Left wrist plain film, posteroanterior view, 8.2-year-old boy, 492 by 742 pixels. 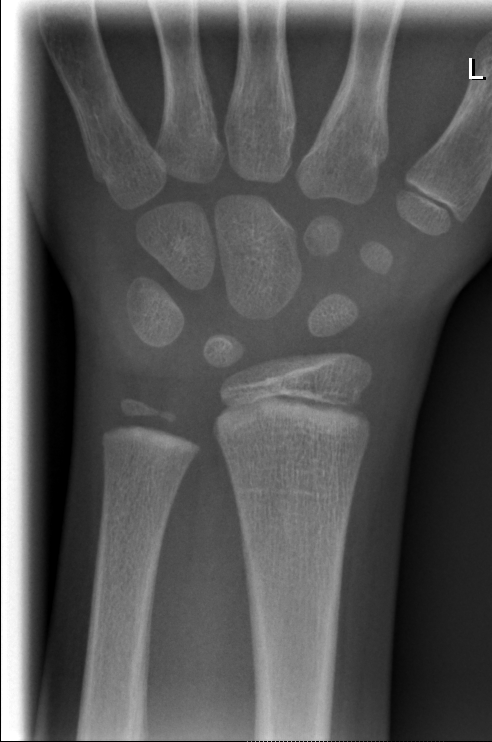
No fracture labeled.